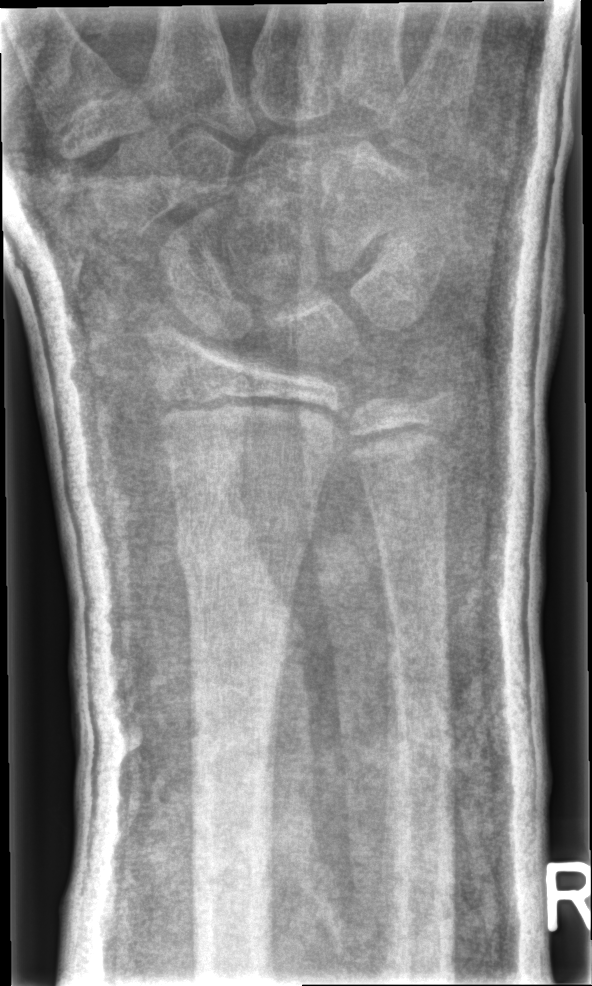 AP projection, R wrist XR, in cast, 592x986
FINDINGS — Bone fracture identified at 168,488,317,594. AO/OTA classification: 23r-M/3.1.